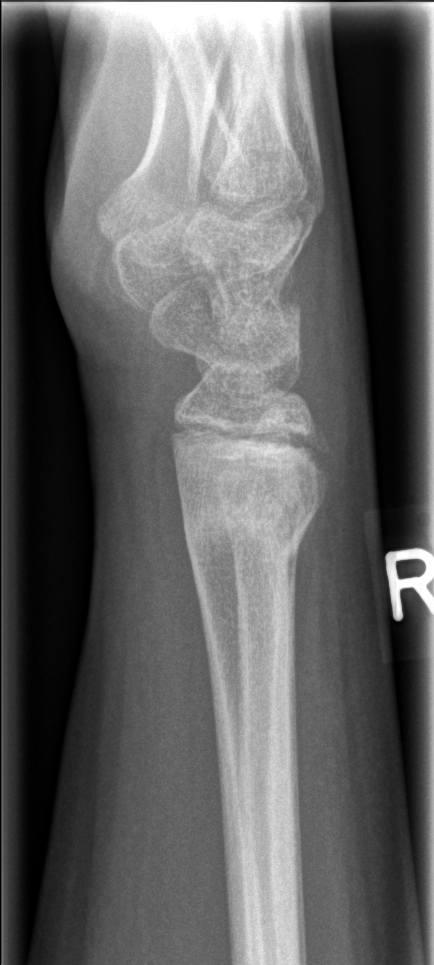

Lat view; right pediatric wrist radiograph; follow-up —
(boxes as x1,y1,x2,y2 (top-left / bottom-right, pixel units))
bone fracture = [x1=174, y1=476, x2=324, y2=574]
osteopenia = present
AO classification = 23r-M/3.1